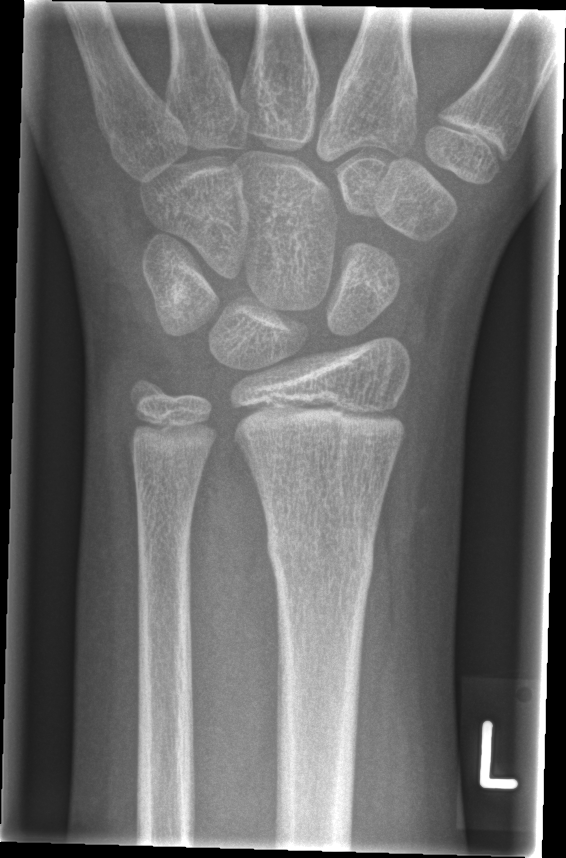

Lt wrist plain film, PA/AP, male, 11.6 yo.
AO code 23r-M/2.1.
Fx — <262,522>-<378,593>.